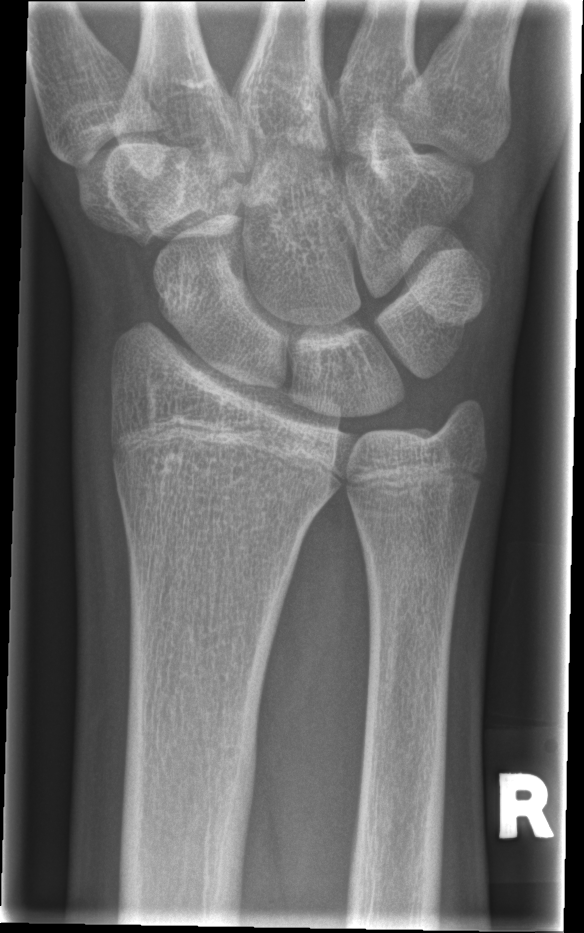 R wrist X-ray · posteroanterior projection · 17.5y M · Siemens
FINDINGS: Fx: none.